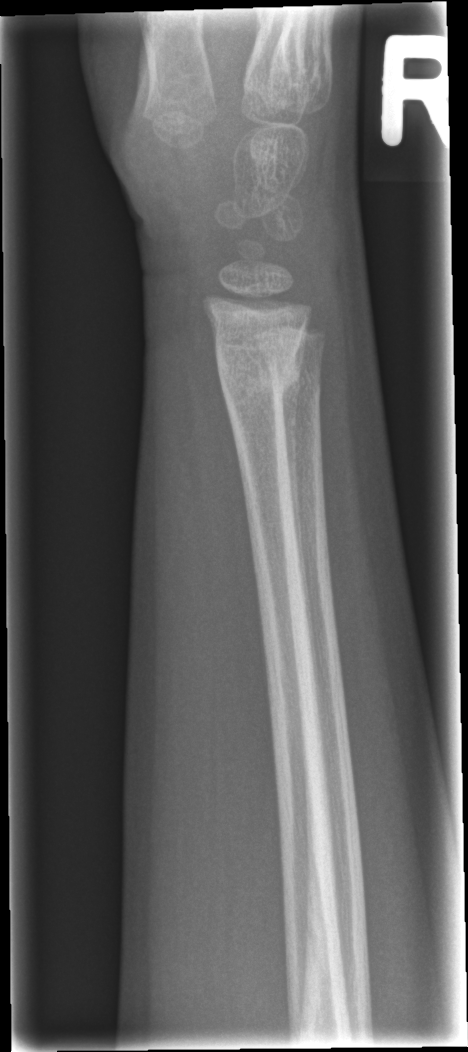
Lat view, right wrist X-ray, follow-up study.
(pixel coordinates, top-left origin, xyxy)
Bone fracture: <217,342>-<308,412>
Periosteal thickening: 1 @ <279,317>-<314,652>